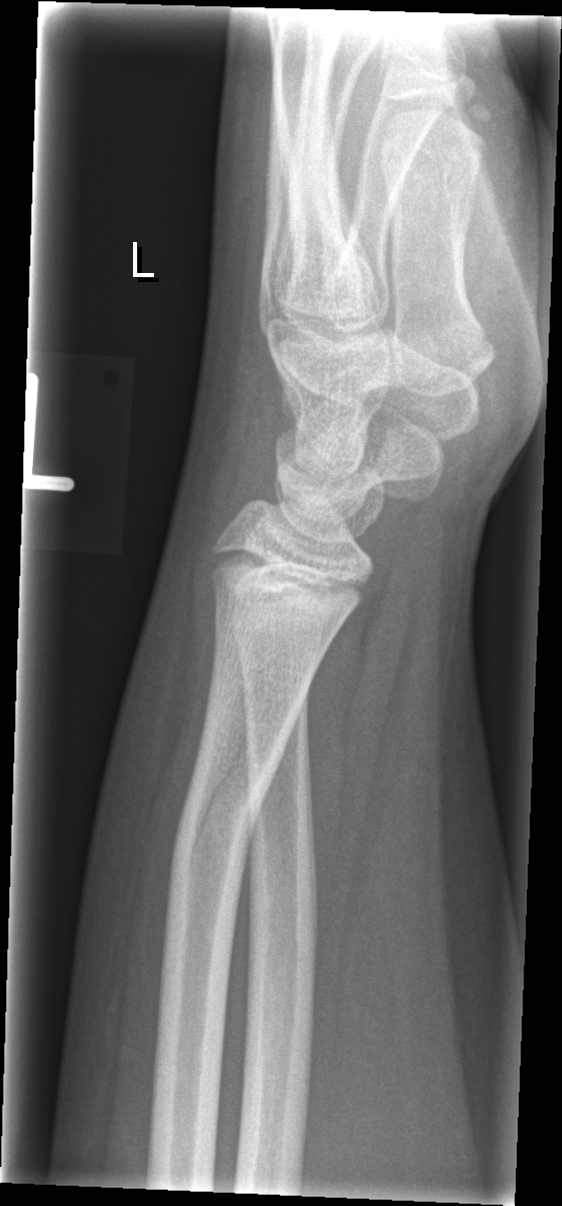
Left wrist XR; lateral view; presentation radiograph; image 80.9 mm wide; 562 x 1206 px.
# bounding boxes in image-pixel xyxy
ao: 22r-D/2.1
fracture: 1 @ 163 737 270 894